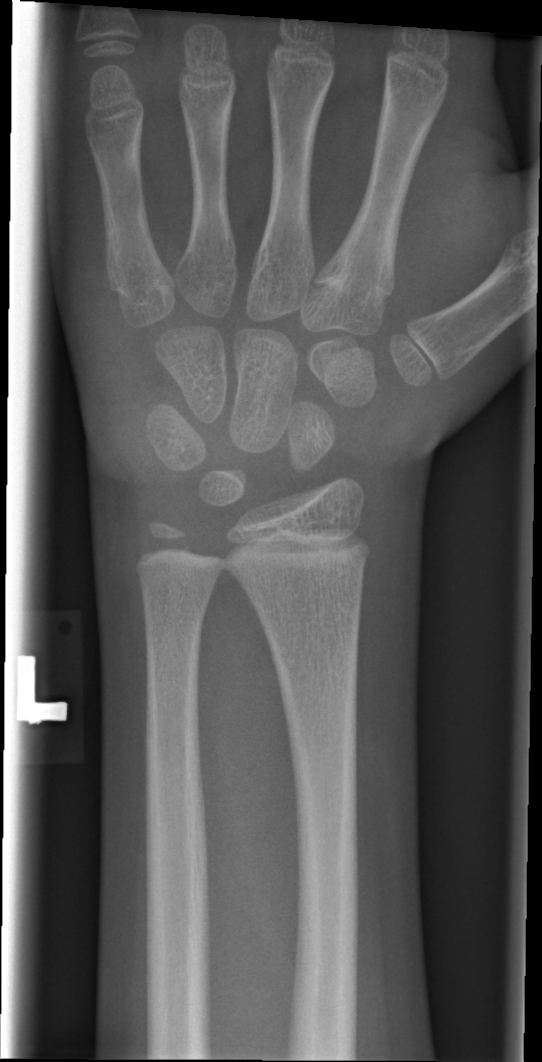 PA view · left plain radiograph of the wrist · 7.8-year-old male · initial study.
Fracture: none labeled